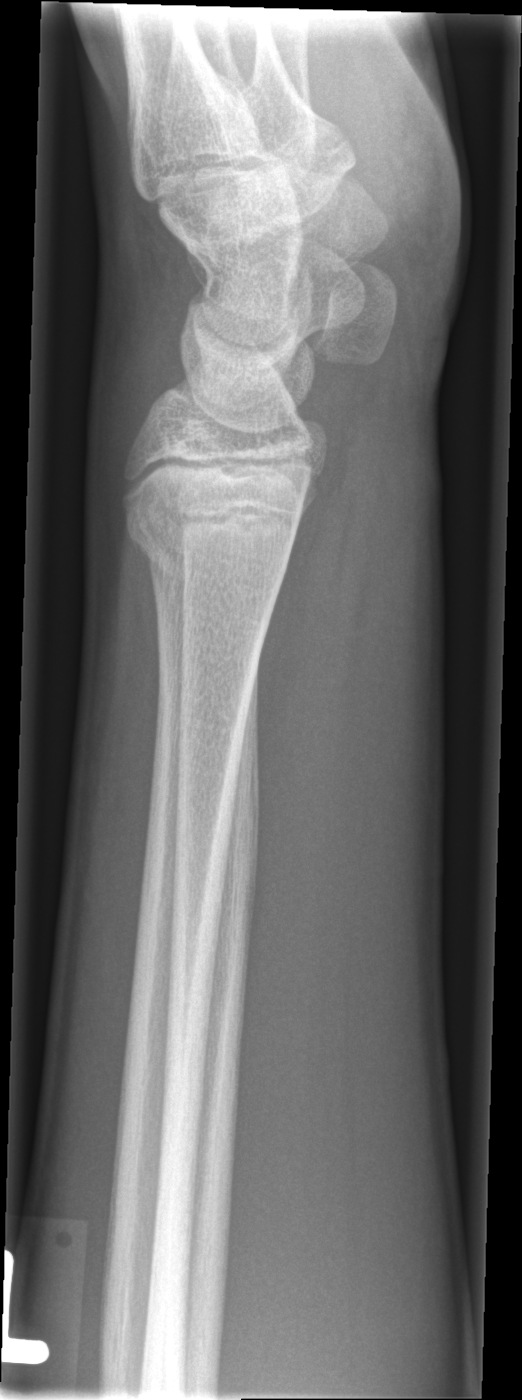
Left pediatric wrist radiograph, lateral projection.
Pixel coordinates, top-left origin, xyxy. AO/OTA classification: 23r-M/2.1; 23u-E/7. One bone fracture at bbox(122, 492, 305, 578).